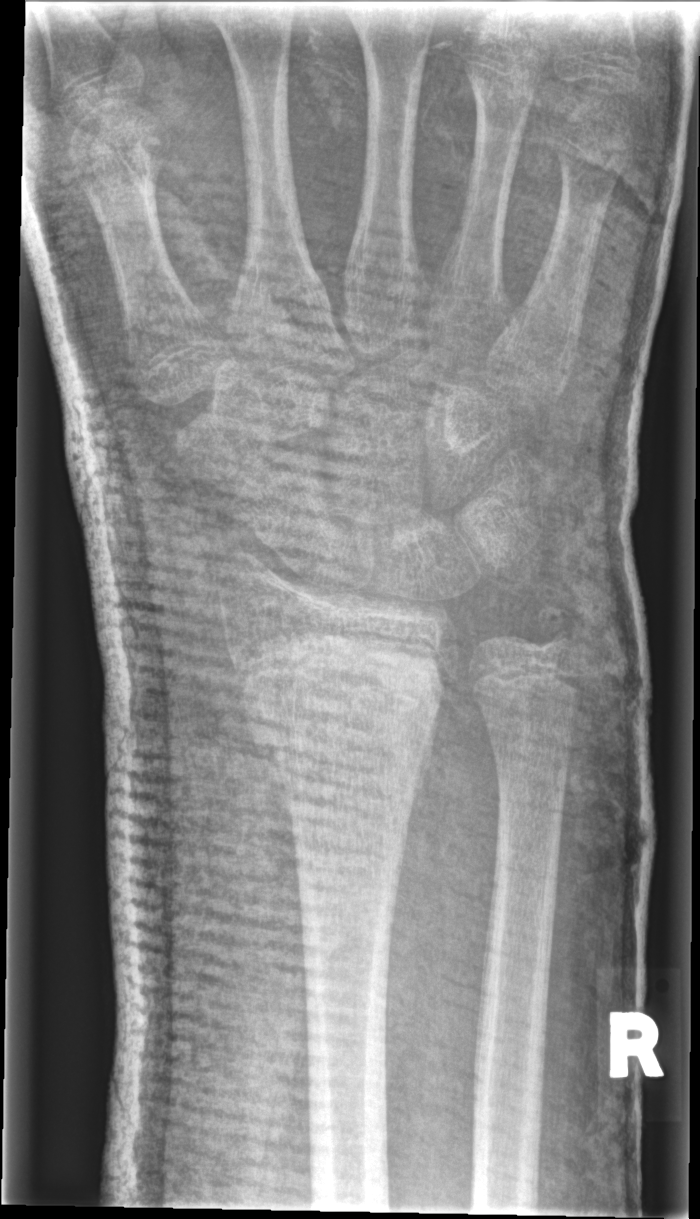
Right wrist radiograph | PA view | male, 14.9 yo | in cast —
Bone fractures — 236,655,447,788 | 526,601,591,667.